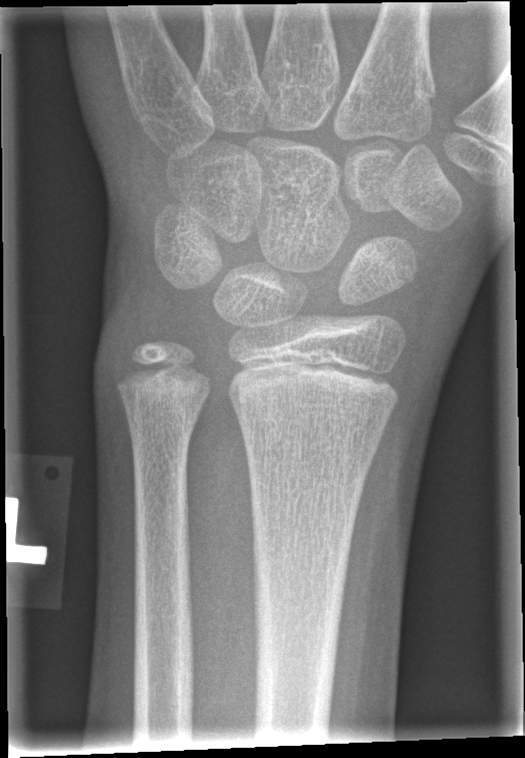 Lt wrist X-ray | AP view | age 10.4 y, boy | presentation radiograph | detector: Siemens | image 75.6 mm wide | 525 by 758 pixels:
FINDINGS: Fracture: none labeled.